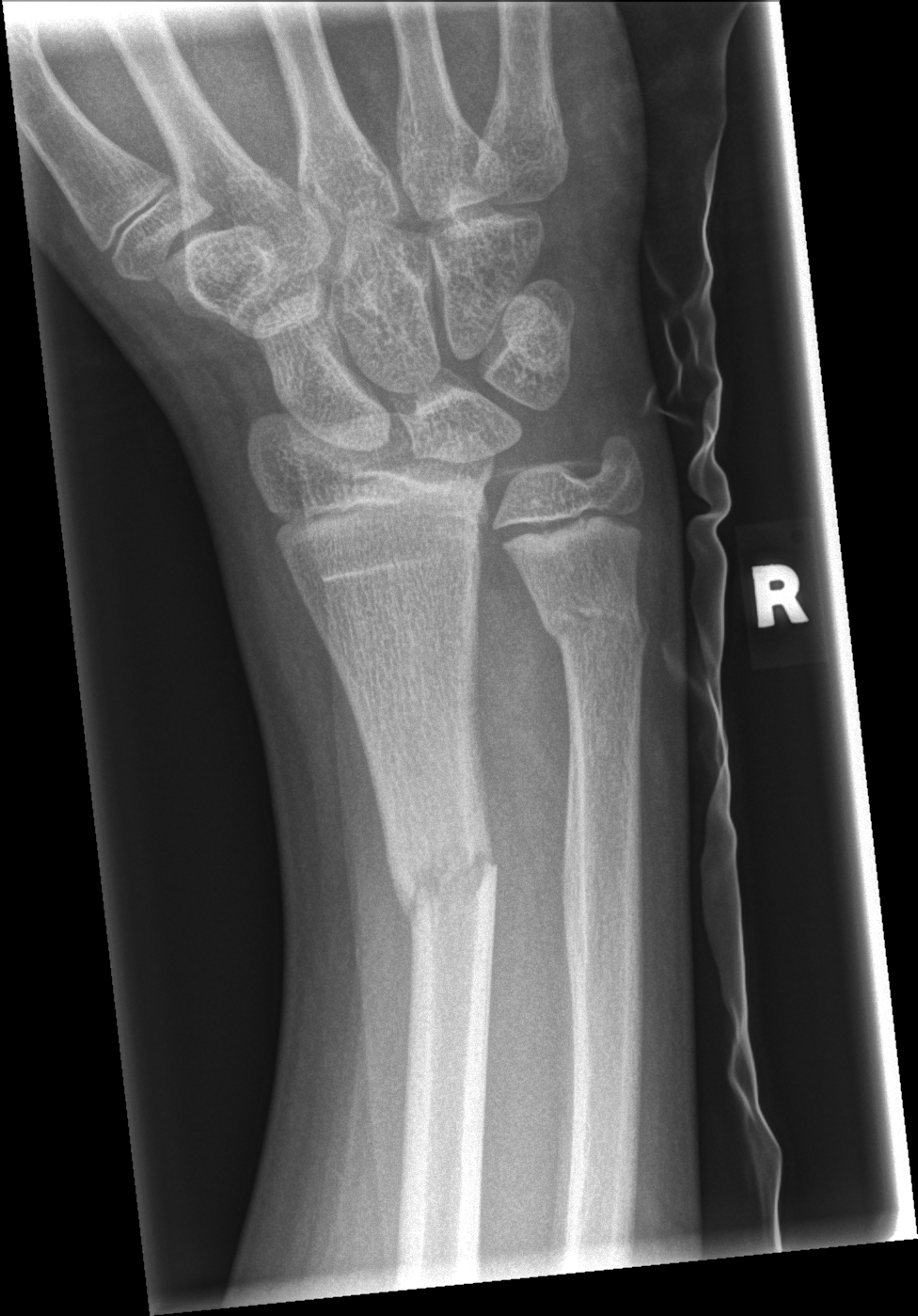

Rt pediatric wrist radiograph · PA view · image size 918x1316
(coordinates are [x1, y1, x2, y2] in image pixels)
AO/OTA: 22r-D/2.1; 23u-M/2.1
fracture: 2 @ <391,829>-<503,929>; <536,595>-<657,651>